Lateral projection · L wrist XR · cast in situ 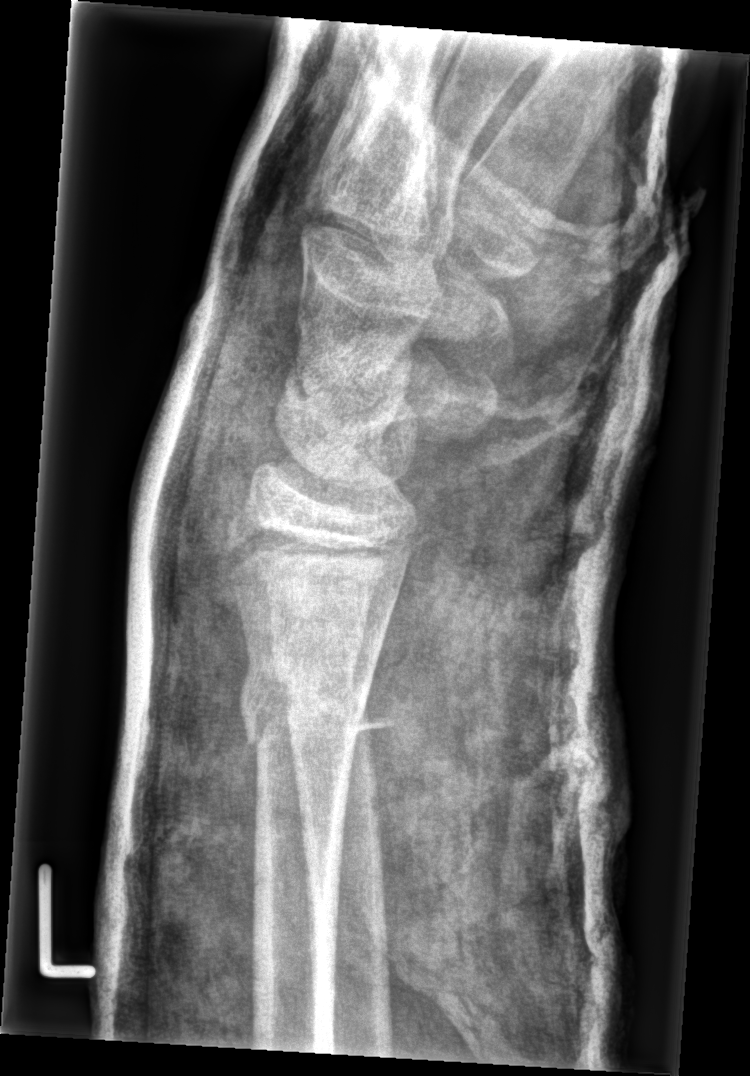
(pixel coordinates, top-left origin, xyxy)
Fracture: 1 @ 235,652,379,767
AO/OTA: 23-M/3.1; 23u-E/7